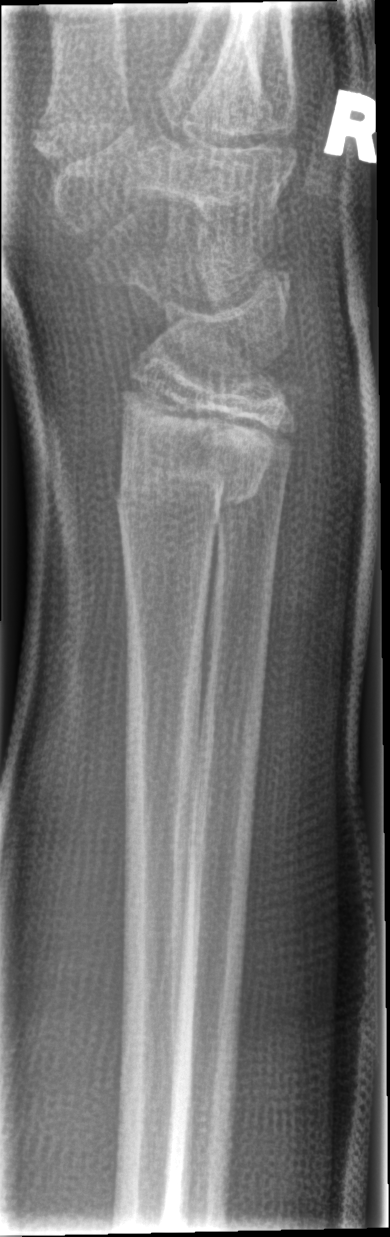 Lateral, right wrist X-ray, male, 13.9 yo, subsequent exam.
FINDINGS — Fx identified at (left=111, top=444, right=264, bottom=540). AO/OTA classification: 23r-M/3.1; 23u-E/7.